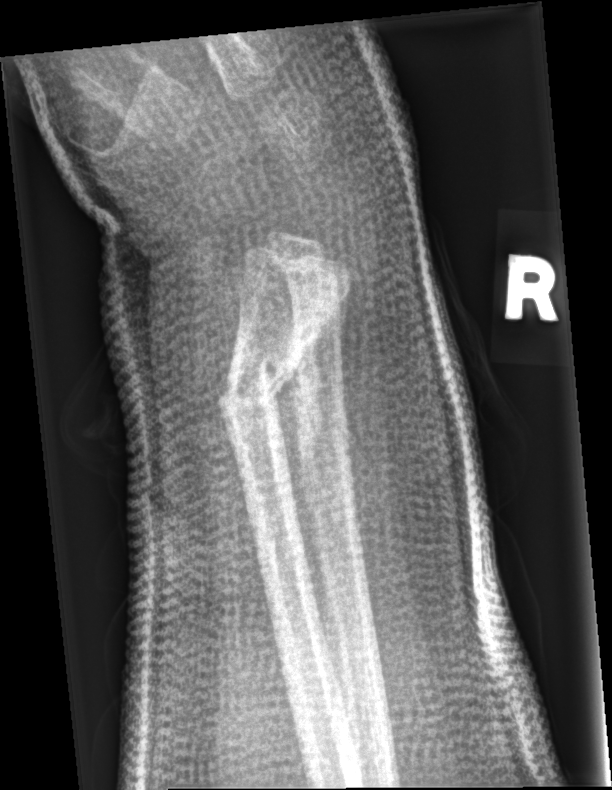
R wrist X-ray | lateral | pediatric patient (boy, age 6.8) | detector: Siemens —
  ao: 23r-M/3.1; 23u-M/2.1
  fracture: 1 @ (left=217, top=362, right=293, bottom=416)